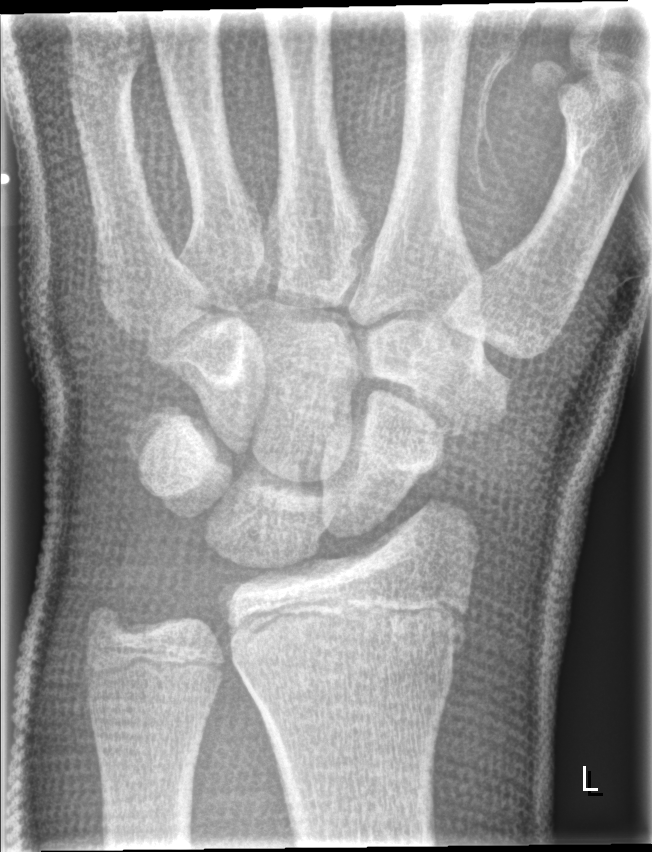

Left plain radiograph of the wrist; posteroanterior projection; 16.4y M; in cast:
Findings: (coordinates are [x1, y1, x2, y2] in image pixels) Fx identified at (223, 589, 466, 705).